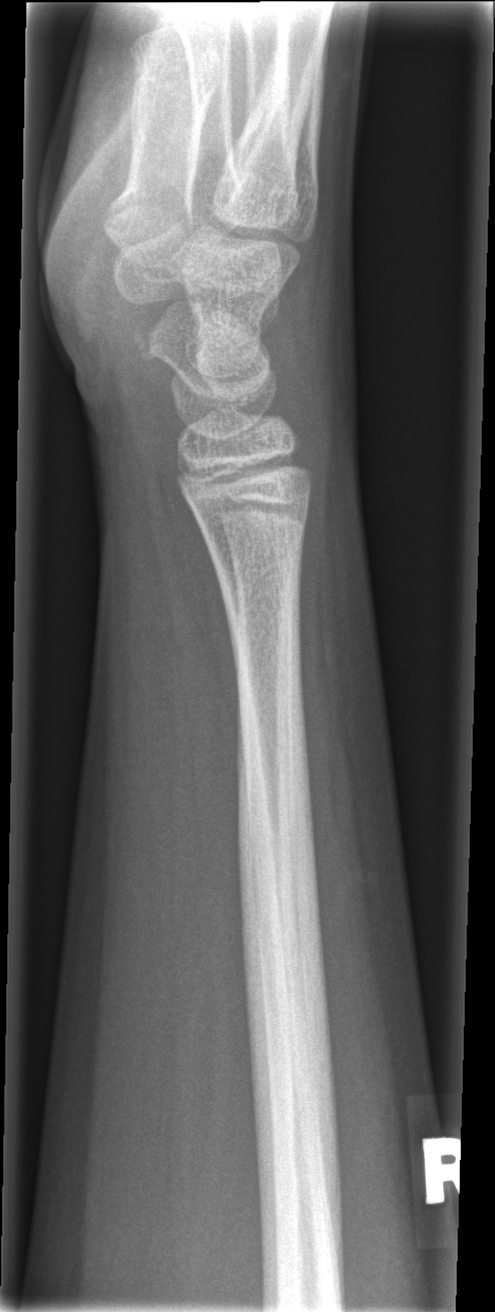 Lateral projection; R plain radiograph of the wrist; Siemens; image width 71.3 mm:
No Fx annotated.